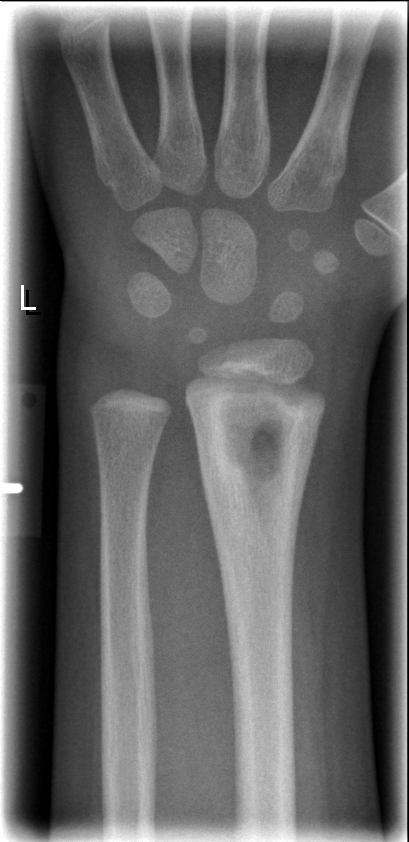

AP projection, Lt pediatric wrist radiograph, age 6.6 y, female, subsequent exam, image size 409x842.
• Focal bone lesion: 182 376 326 557.
• No fracture annotation.